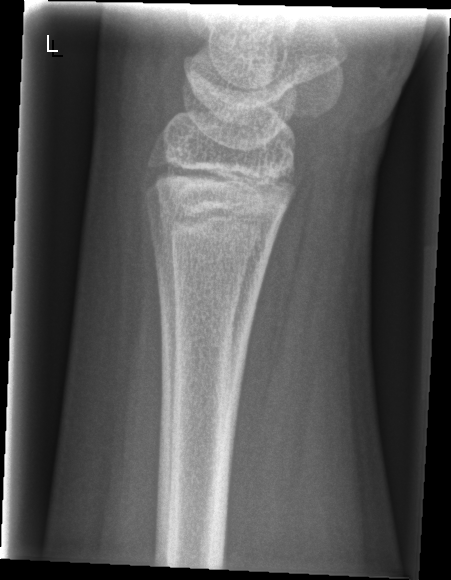 Lateral; Lt wrist XR; 12.4y M:
Findings: No fracture annotation.